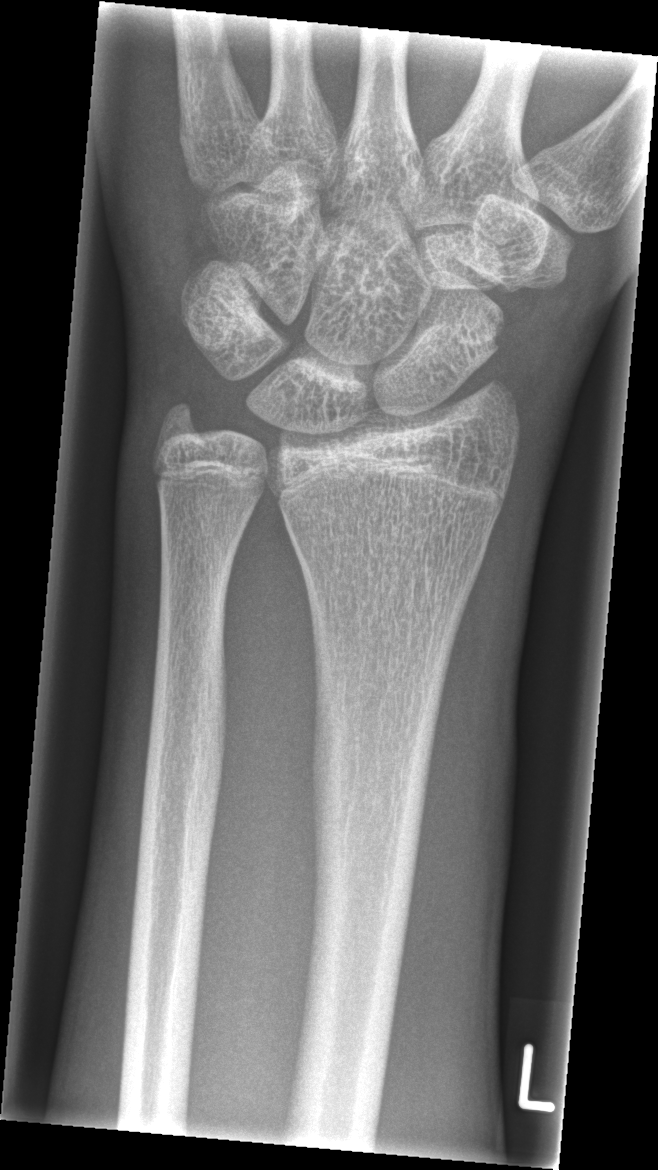

Left wrist plain film, AP, pediatric patient (boy, age 16.4), presentation radiograph
Fx: none labeled